Posteroanterior | R wrist XR | pediatric patient (female, age 11.1).
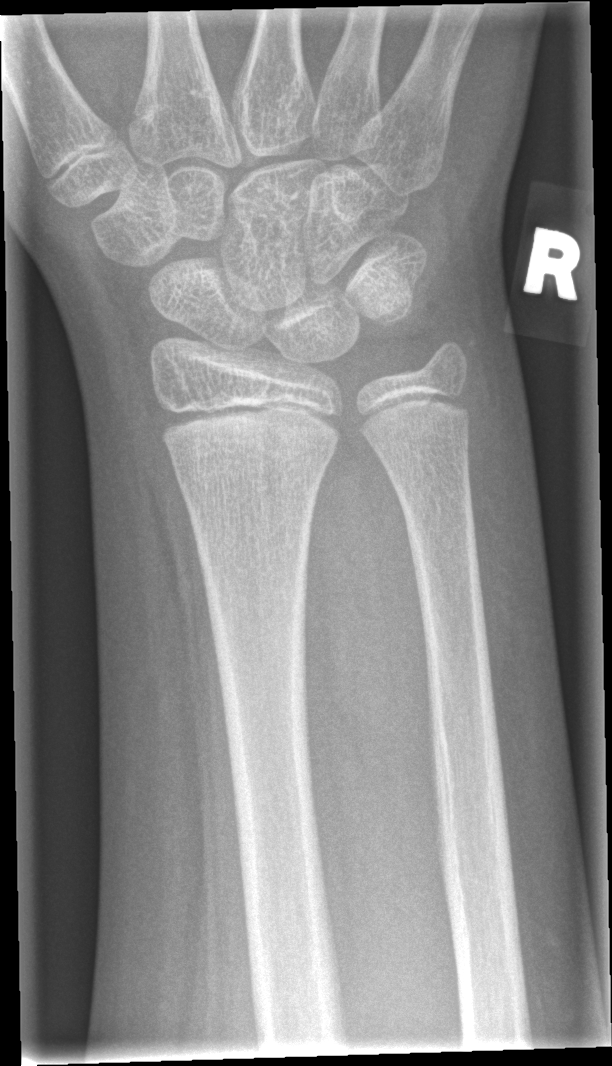

Findings: AO code 23r-M/2.1. Fracture present but not clearly seen in this view.